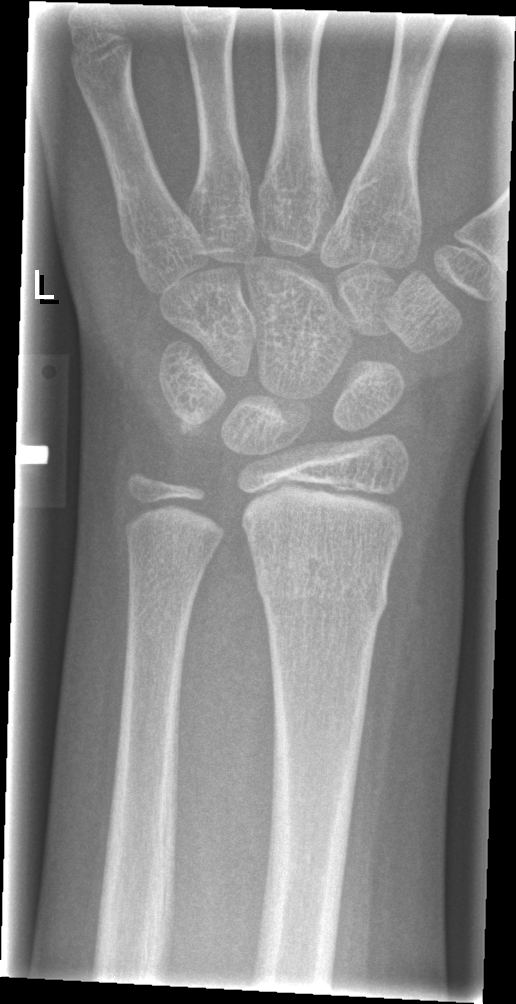 Lt wrist XR · posteroanterior view · boy, 9.6 yo · detector: Siemens —
Fracture: 253 552 392 623.